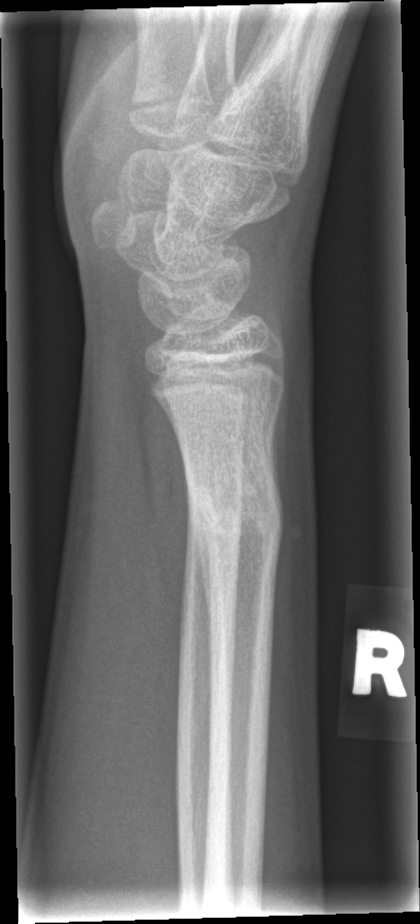 R wrist X-ray; lat projection; 11.1y F:
AO code 23r-M/3.1; 23u-M/2.1.
Periosteal reaction: <187,472>-<211,641>.
Fx identified at <181,465>-<288,568>.